Frontal, right wrist plain film, 516x1312:

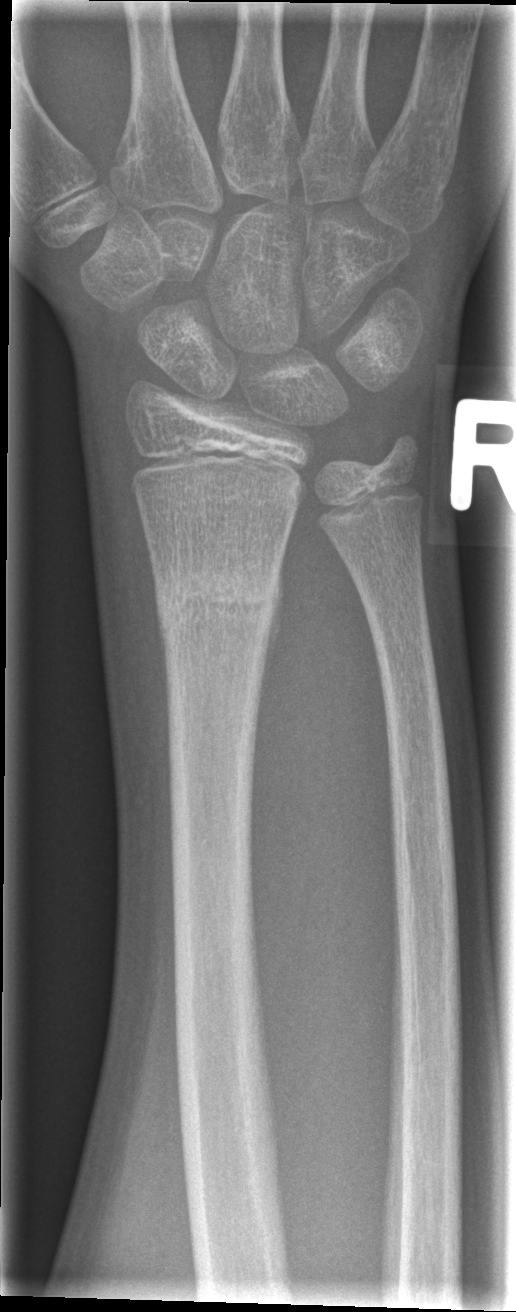

* Fracture classified AO/OTA 23r-M/3.1.
* Osteopenic.
* One bone fracture at [149, 560, 284, 645].